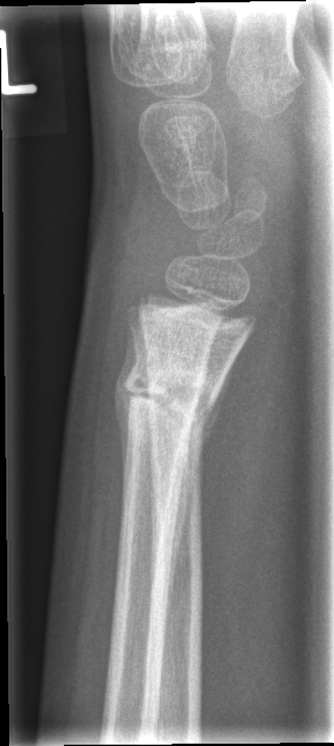 Left plain radiograph of the wrist, lateral, follow-up study, acquired on Siemens:
Boxes as x1,y1,x2,y2 (top-left / bottom-right, pixel units).
Osteopenic.
Periosteal reaction identified at (164, 357, 236, 644); (113, 318, 140, 502).
Bone fracture identified at (118, 360, 217, 439).